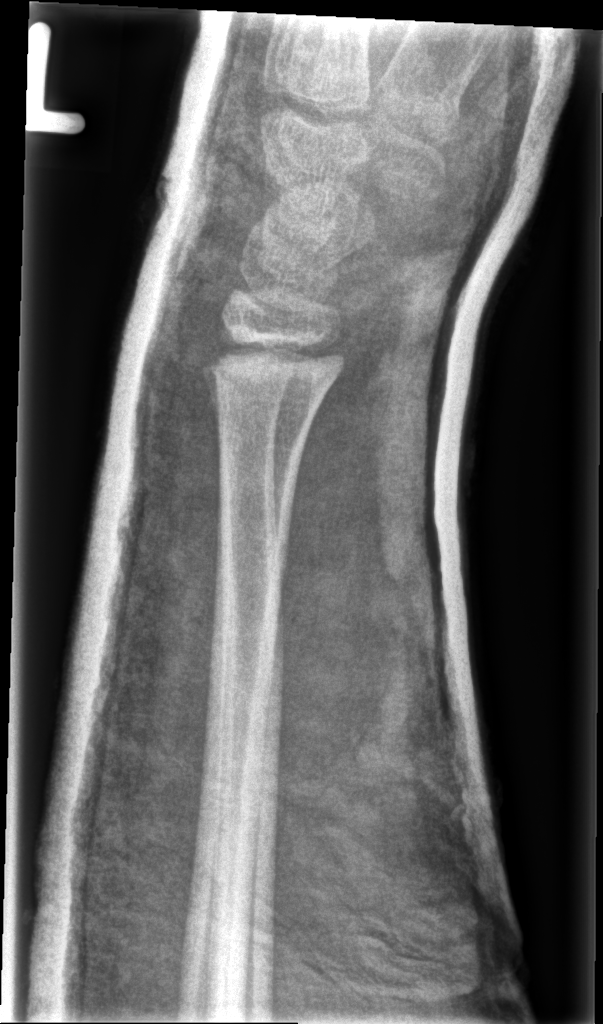
Lat projection; L wrist XR; cast present.
Fracture present, but no bounding box because it is not clearly seen in this view.
AO/OTA classification: 23r-E/2.1; 23u-E/7.